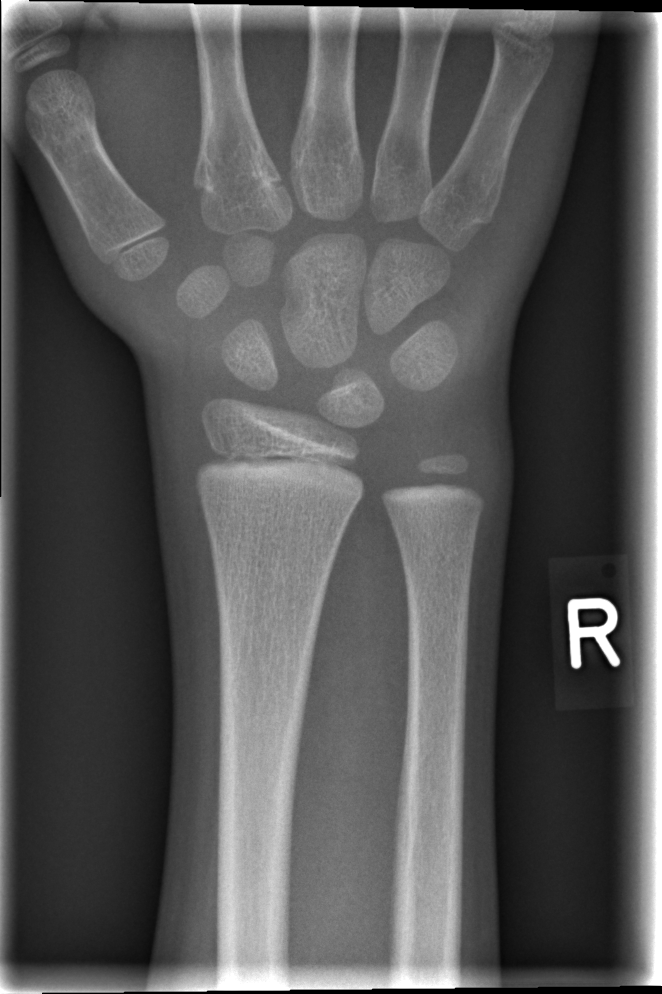
PA view, right pediatric wrist radiograph, age 8.2 y, boy —
Q: AO code?
A: AO code 23r-M/2.1
Q: Any fracture seen?
A: Fracture: present but not clearly seen in this view